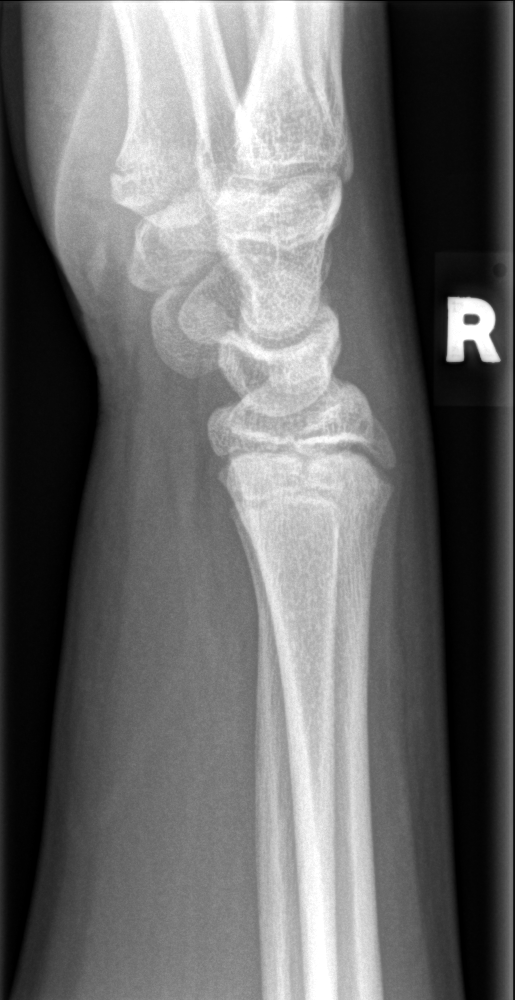

Lat; right wrist X-ray; male, 14.5 yo; presentation radiograph:
FINDINGS: No fracture labeled.